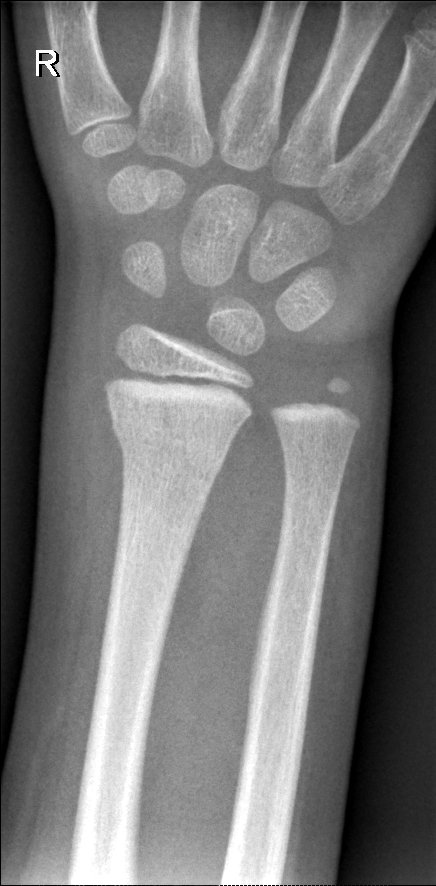
Rt plain radiograph of the wrist · posteroanterior view · pediatric patient (girl, age 6.9) —
AO/OTA = 23r-M/2.1
bone fracture = 1 @ bbox(106, 396, 241, 467)